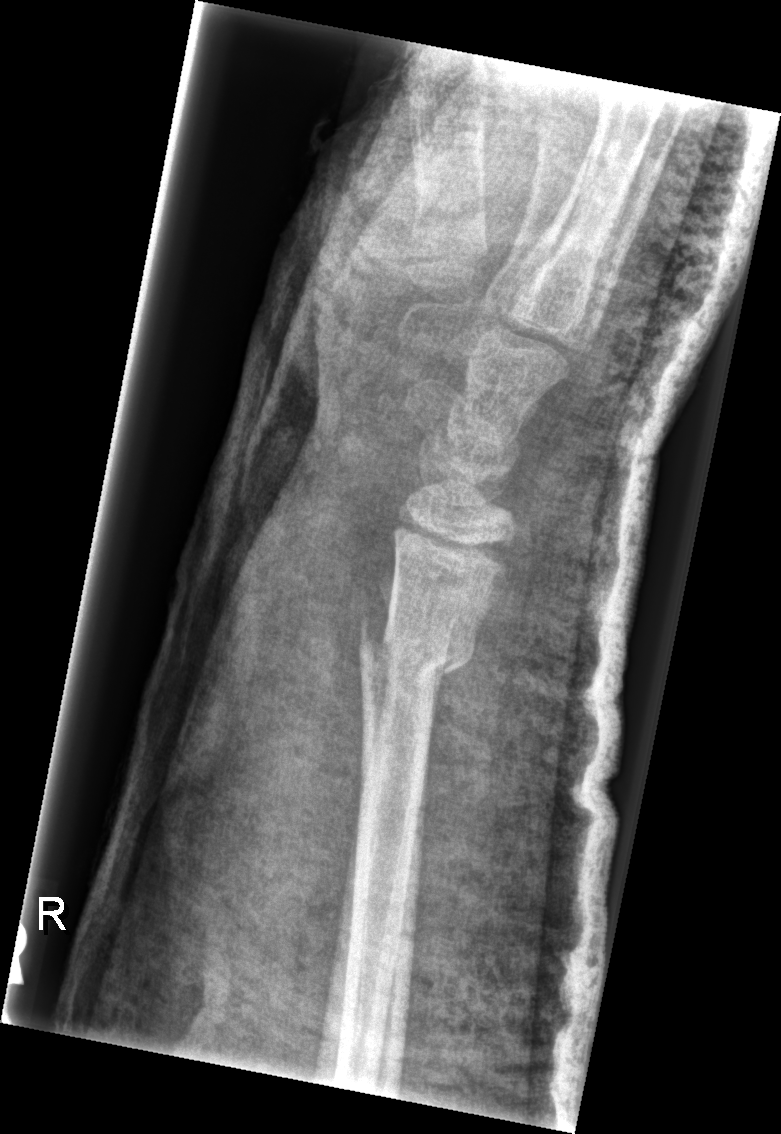 Lat projection | R wrist X-ray | age 9 y, female | imaged through cast | 781 by 1134 pixels
Bone fracture = bbox(342, 626, 477, 696)